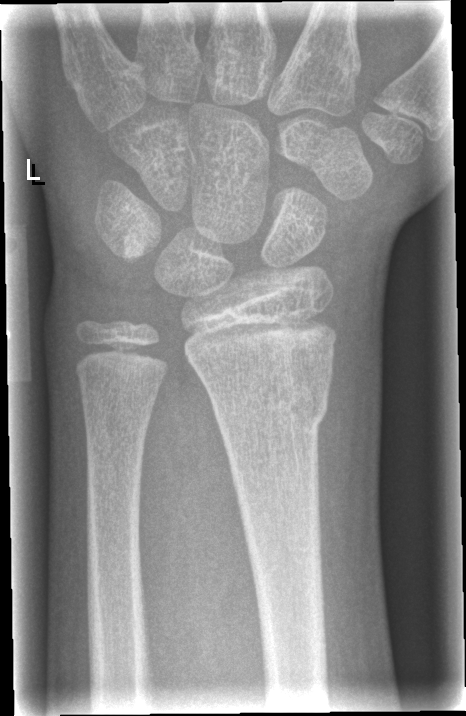

Posteroanterior projection | left wrist radiograph | 9.3-year-old female | image 67.1 mm wide | image size 466x716
FINDINGS: One fracture at [209, 380, 332, 436].